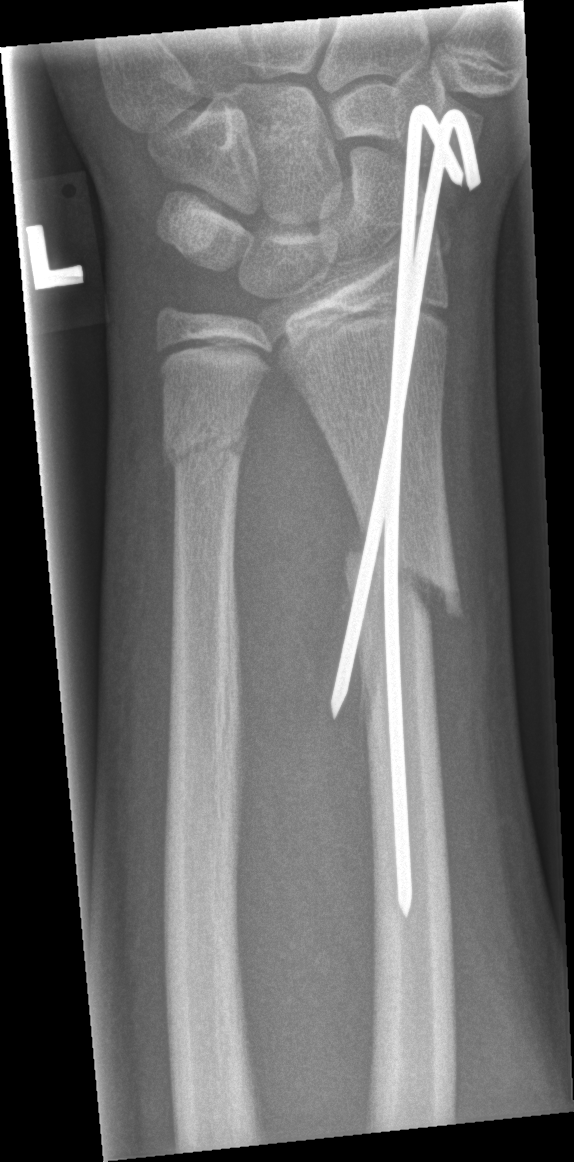

PA/AP projection, Lt wrist X-ray, image width 82.7 mm.
Boxes as x1,y1,x2,y2 (top-left / bottom-right, pixel units).
AO/OTA classification: 22r-D/5.1; 23u-M/2.1.
Fracture: [x1=339, y1=533, x2=471, y2=632]; [x1=159, y1=406, x2=251, y2=477].
Metallic implant identified at [x1=331, y1=104, x2=482, y2=918].